Lat · R wrist X-ray · age 14.5 y, boy · follow-up

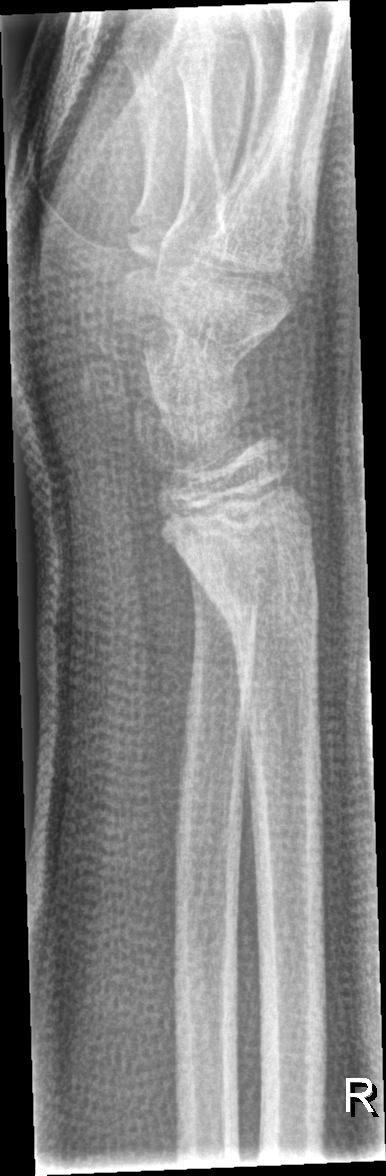

FINDINGS: (boxes as x1,y1,x2,y2 (top-left / bottom-right, pixel units)) Fx identified at (left=184, top=557, right=324, bottom=670).